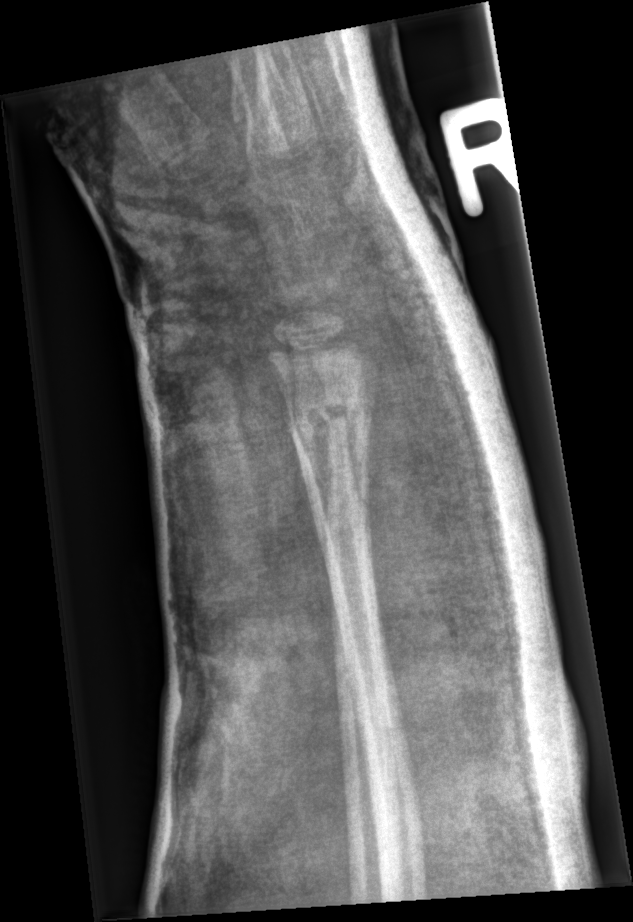 Rt wrist plain film; lateral; age 4.5 y, female; follow-up; in cast; acquired on Siemens; image width 91.2 mm.
* Bounding boxes in image-pixel xyxy.
* Bone fracture: (277, 378, 379, 483).